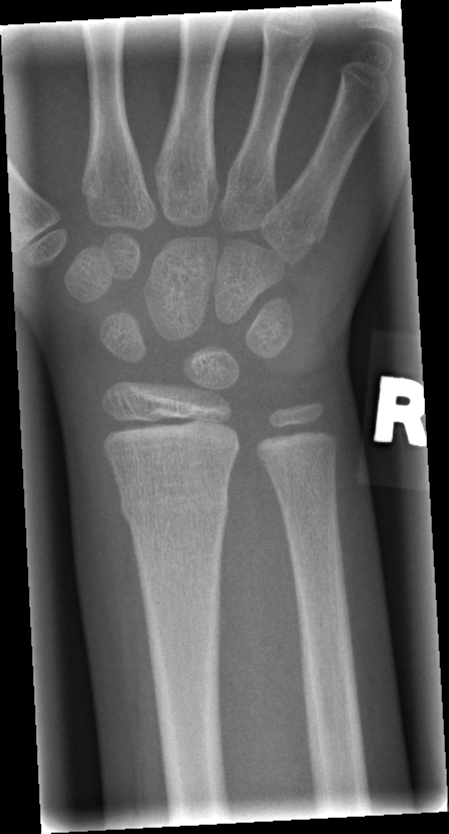

Posteroanterior view | right wrist XR | girl, 7.2 yo | index exam:
(boxes as x1,y1,x2,y2 (top-left / bottom-right, pixel units))
Fracture = [x1=116, y1=474, x2=234, y2=538]
AO classification = 23r-M/2.1